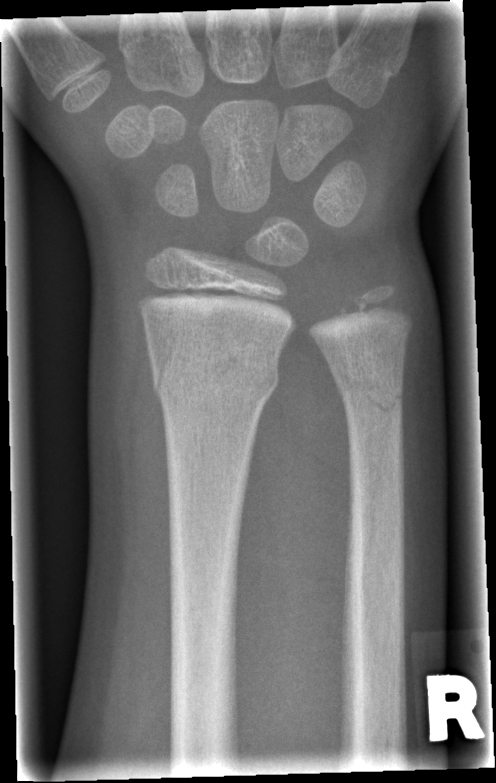
PA/AP projection; Rt plain radiograph of the wrist; 8.3-year-old boy; Siemens —
fracture: <149,332>-<283,409>; <336,375>-<405,419>